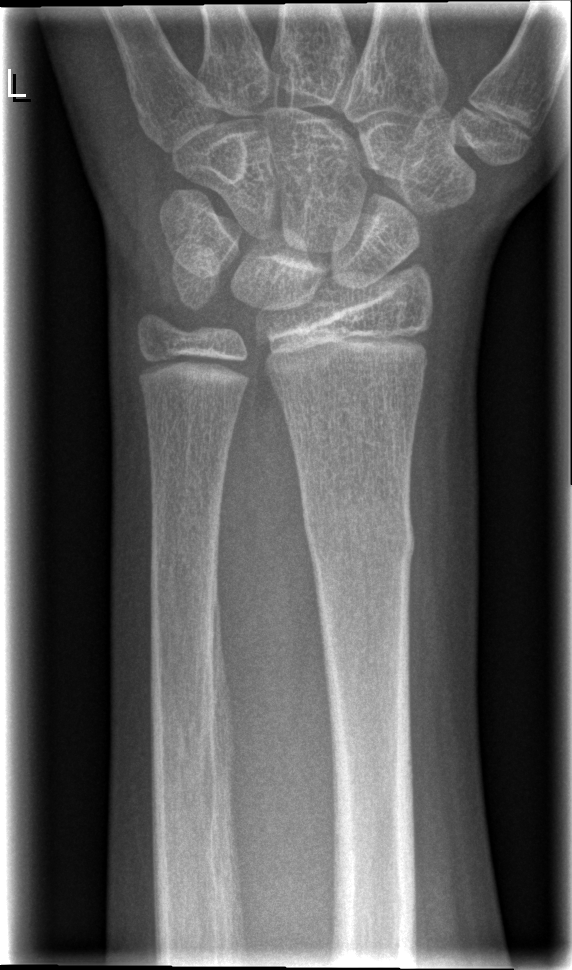
Left wrist XR | AP | image size 572x970
Q: Locate any fractures.
A: Bone fracture: [298, 502, 418, 567]